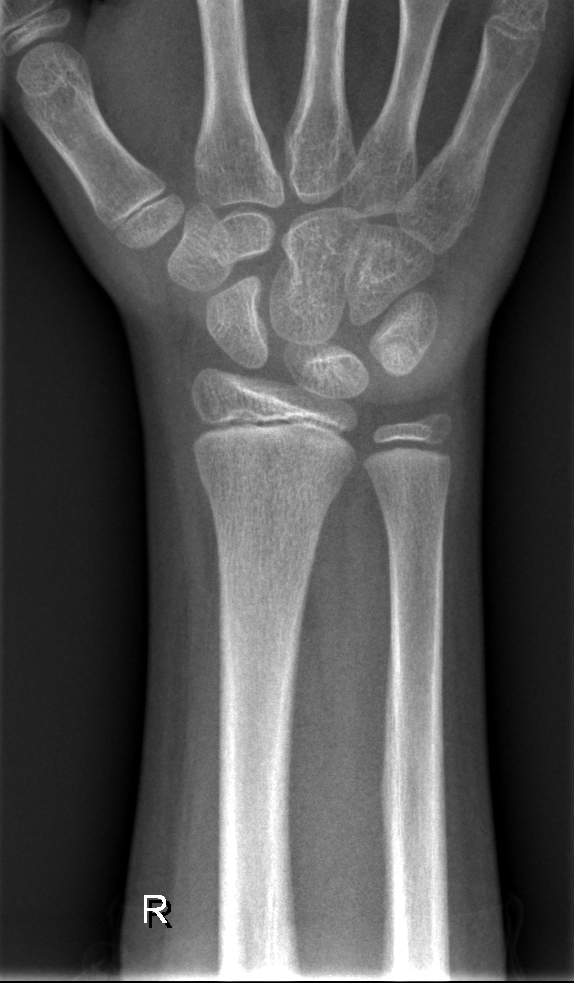
R wrist plain film; PA/AP projection; pediatric patient (girl, age 8.1); acquired on Siemens:
{"_coords": "coordinates are [x1, y1, x2, y2] in image pixels", "ao": "23r-M/2.1", "fracture": "197 462 348 511"}